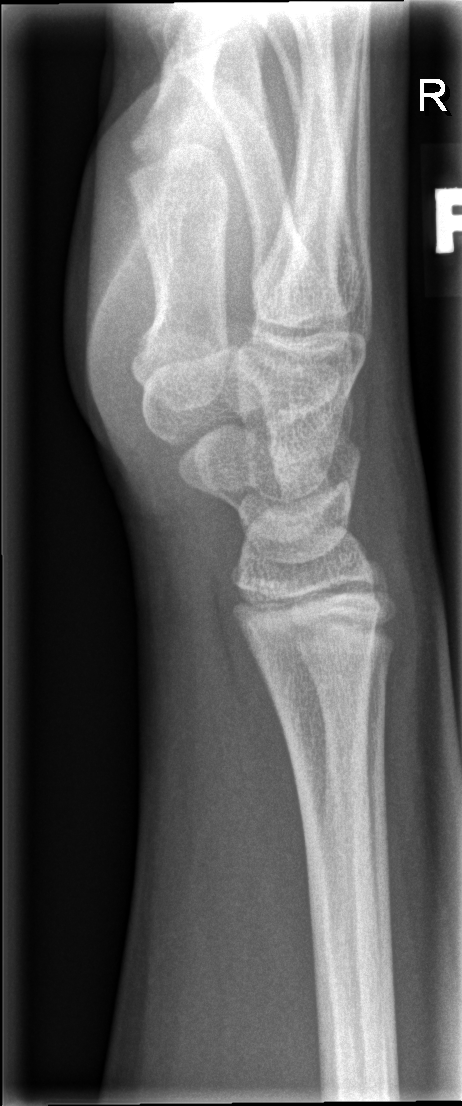

Lateral | right wrist X-ray | boy, 12.7 yo | presentation radiograph.
• No Fx annotated.